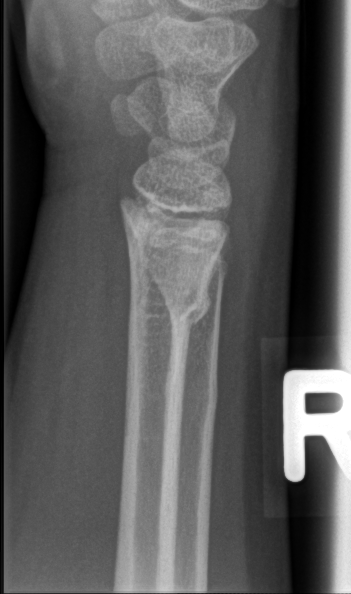
Right wrist X-ray | lateral view | 8.4y F | image width 50.5 mm | 351x594.
Pixel coordinates, top-left origin, xyxy. Fracture: <123,274>-<214,338>, <160,364>-<220,438>. Fracture classified AO/OTA 23-M/2.1.